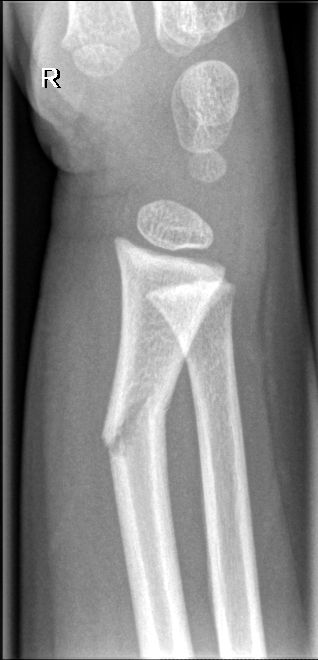

Right wrist radiograph | lateral view | 5.3-year-old boy.
  ao: 23r-M/3.1
  fracture: (100, 385, 170, 467)